Right wrist radiograph · lateral projection · 12.5-year-old boy · acquired on Siemens
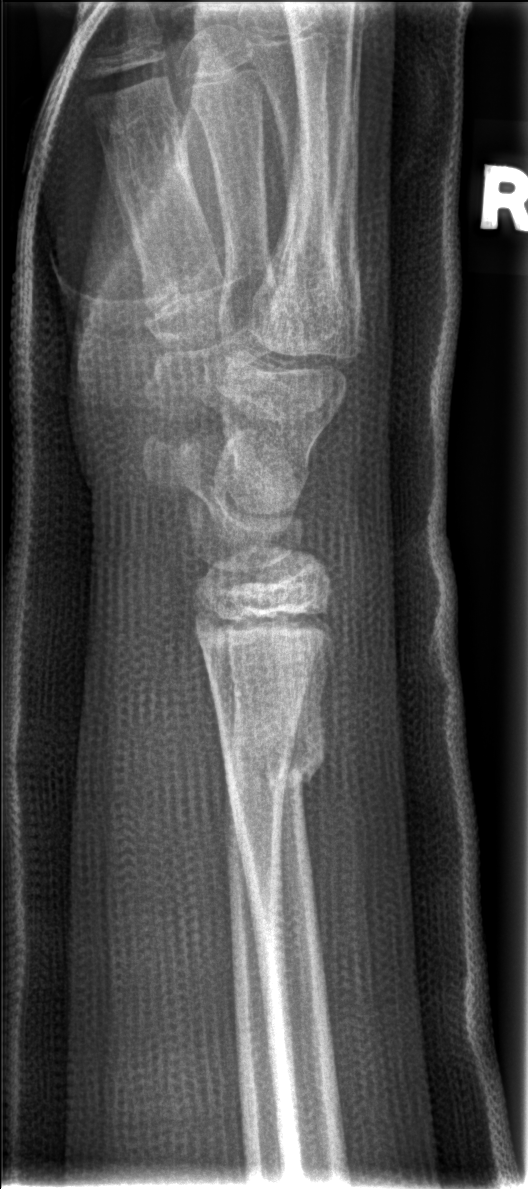
bone fracture: 1 @ <217,700>-<331,798>